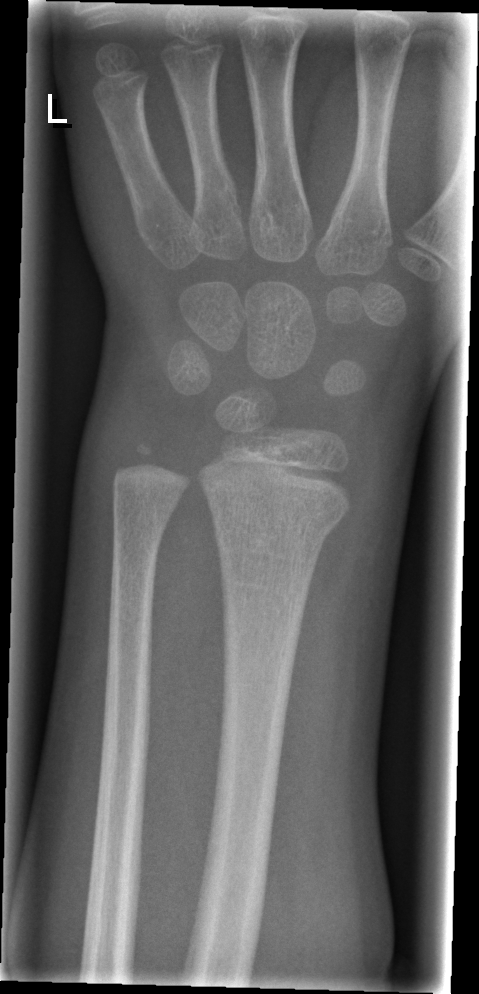 Posteroanterior · left wrist radiograph · female, 6.4 yo · initial study · 479 by 994 pixels
Boxes as x1,y1,x2,y2 (top-left / bottom-right, pixel units). Bone fracture: bbox(207, 491, 345, 557). Fracture classified AO/OTA 23r-M/2.1.